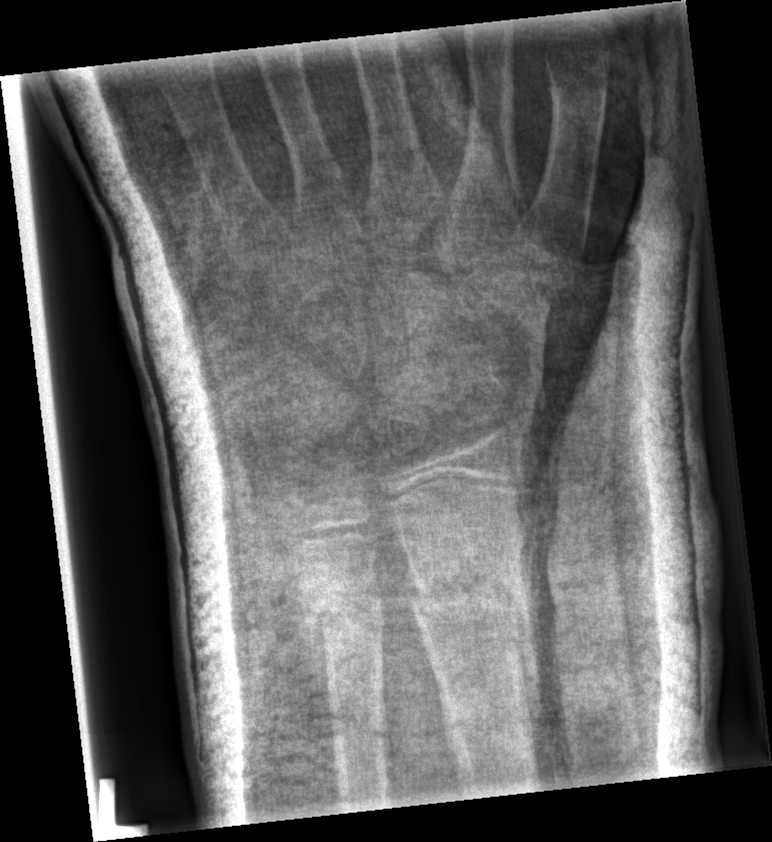

Frontal projection; left wrist plain film; age 11.7 y, male:
AO code = 23-M/3.1
periosteal thickening = 2 @ 512 514 541 783; 292 554 328 707
Fx = 2 @ 400 534 541 651
  286 573 397 647